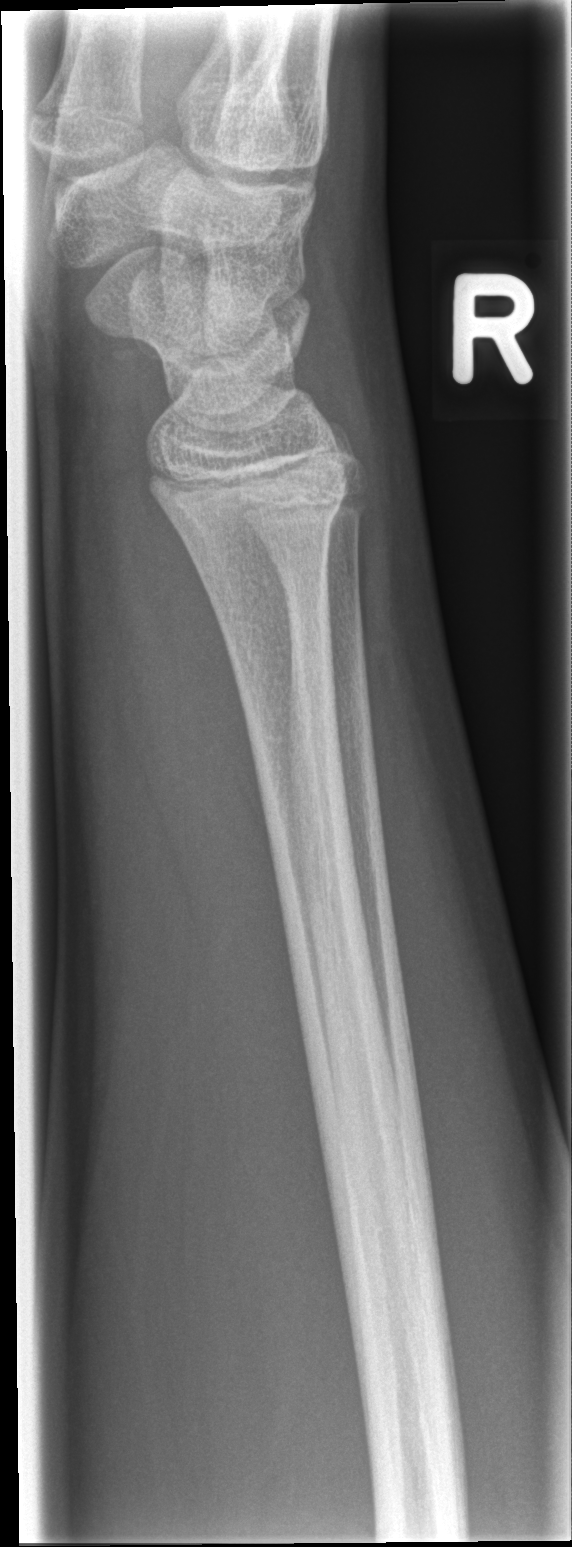
Lat | Rt plain radiograph of the wrist | boy, 12.8 yo | 572 by 1547 pixels —
Bounding boxes in image-pixel xyxy. Bone fracture identified at (168, 462, 353, 559).